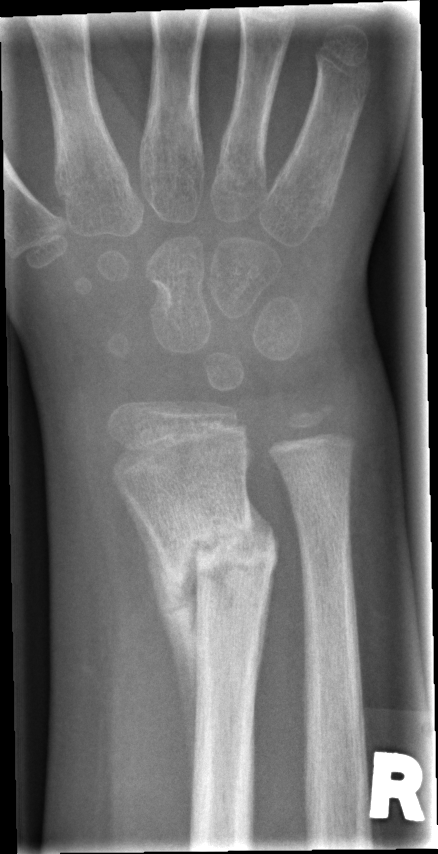
Right wrist plain radiograph of the wrist | PA/AP:
Decreased bone density (osteopenia). Periosteal reaction — bbox(113, 475, 201, 805), bbox(248, 497, 273, 546). Two bone fractures at bbox(154, 507, 273, 631) bbox(281, 460, 355, 535).